Lateral view | L wrist X-ray | 16.2y M | 500 x 1356 px.

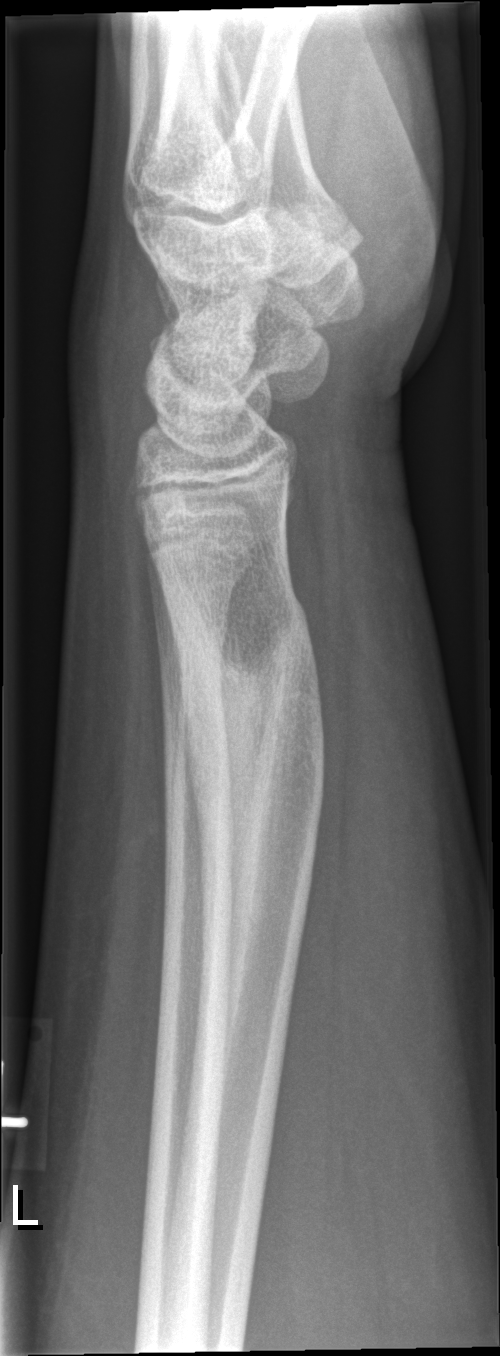

Q: What is the AO/OTA classification?
A: AO/OTA classification: 23r-M/3.1; 23u-E/1; 23u-E/7
Q: Is there a fracture?
A: Fracture identified at 155,550,330,961